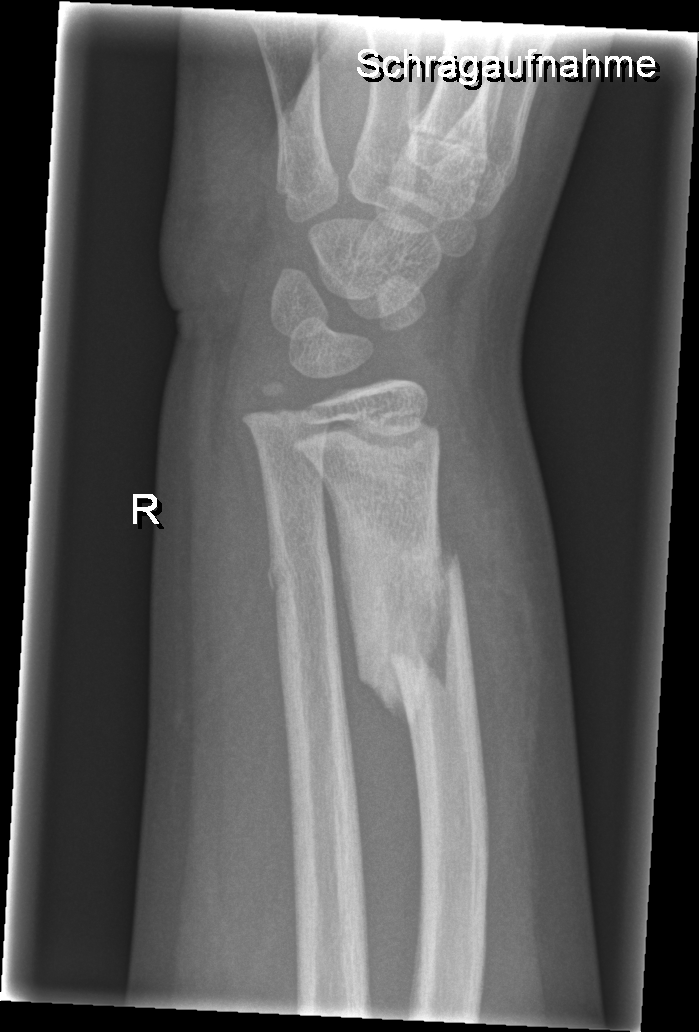

Obl | right wrist pediatric wrist radiograph | pediatric patient (male, age 8.9) | index exam | image width 100.7 mm —
Fracture identified at bbox(355, 538, 476, 736), bbox(263, 551, 335, 599). AO code 23r-M/3.1; 23u-M/2.1.